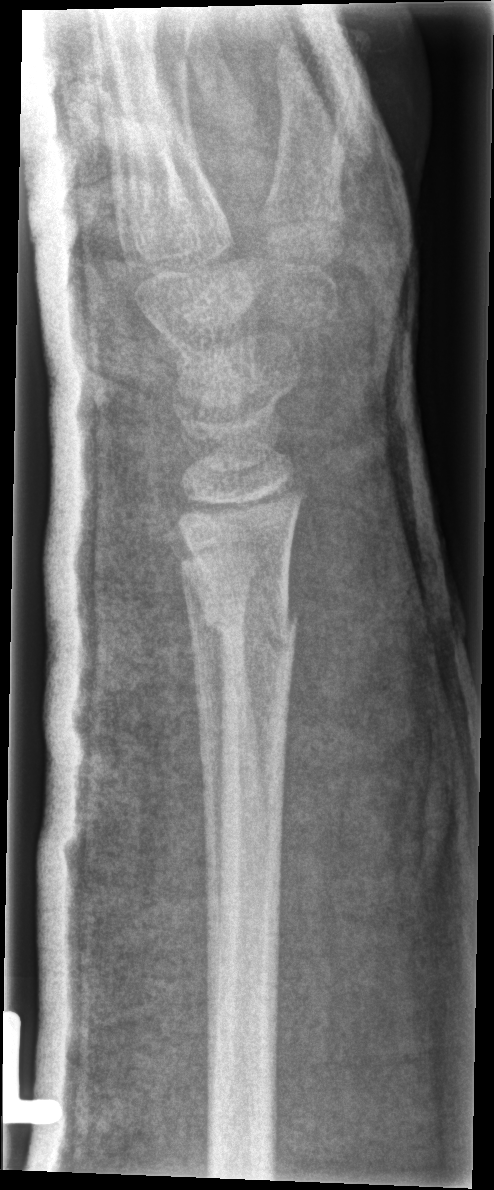
Left pediatric wrist radiograph · lateral projection · pediatric patient (male, age 9.7) · follow-up · image 71.1 mm wide
Coordinates are [x1, y1, x2, y2] in image pixels.
Fx — 194 587 302 665.